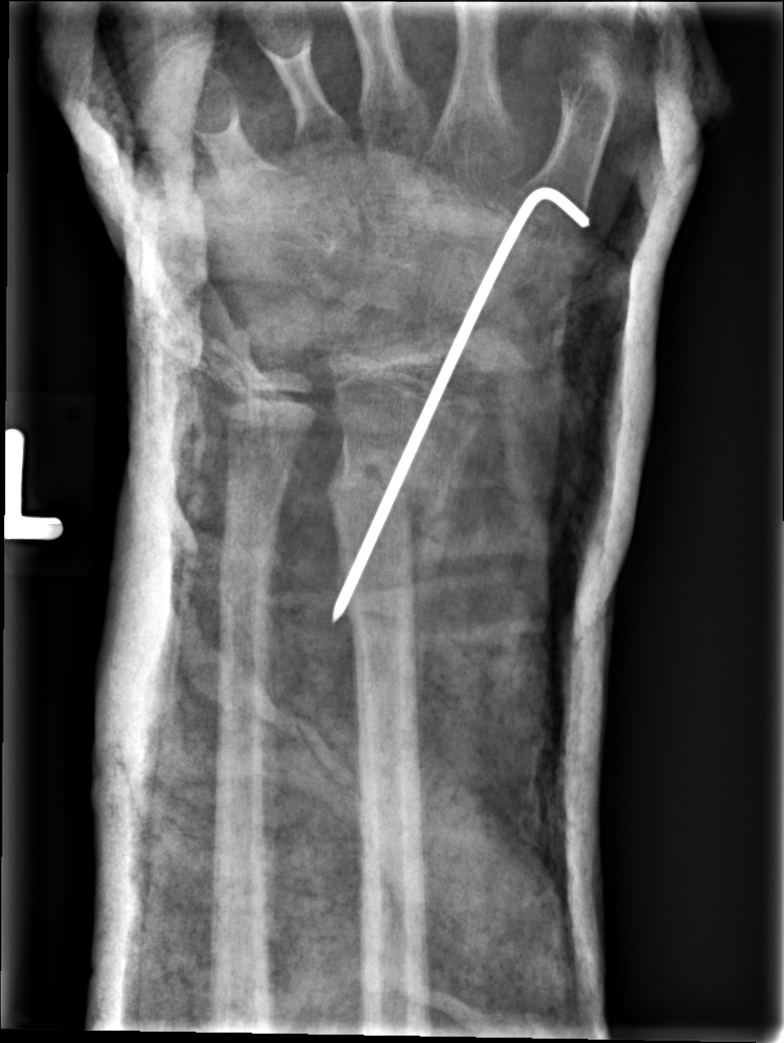 Lt plain radiograph of the wrist | PA | pediatric patient (female, age 8.9) | follow-up study | imaged through cast —
Fracture classified AO/OTA 23r-M/3.1; 23u-M/2.1; 23u-E/7. Metal — 330,184,593,624. Fracture identified at 320,449,456,531 | 212,566,278,633.